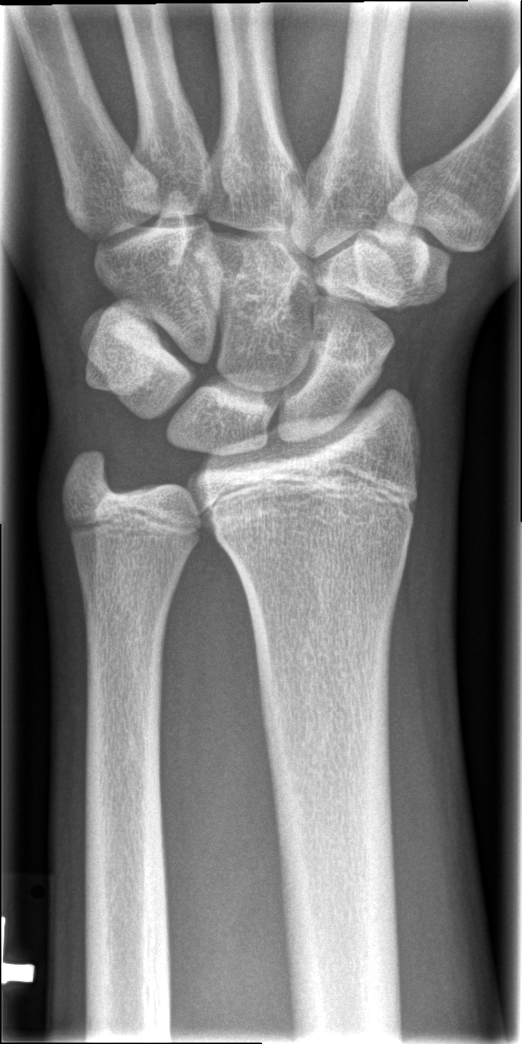 Lt wrist plain film · frontal projection · 16.9y M · index exam · 522x1044.
FINDINGS — Fx: none.